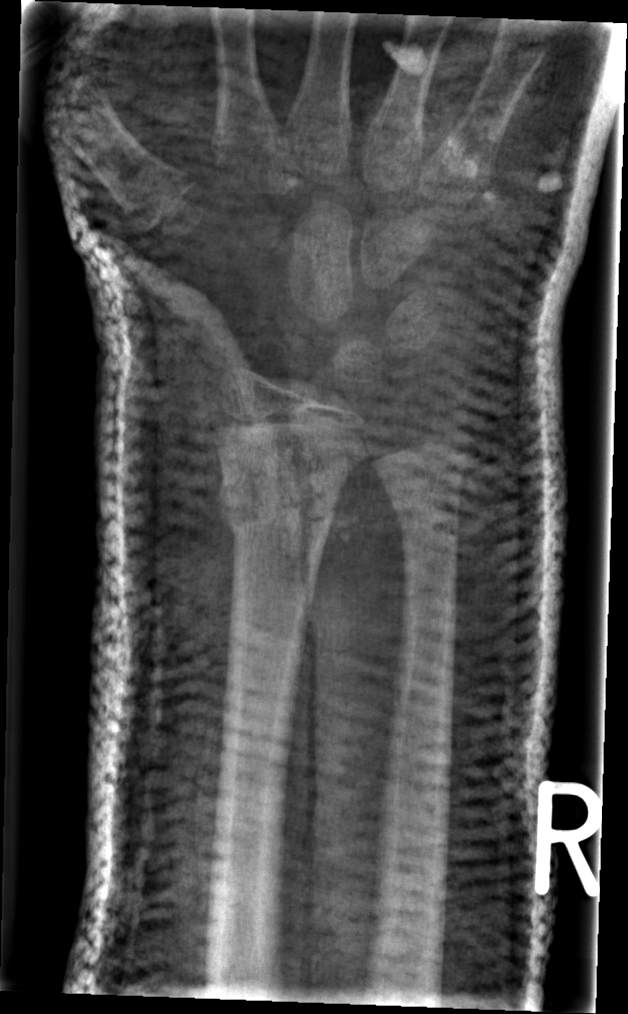
PA/AP projection · Rt plain radiograph of the wrist · in cast · image width 90.4 mm · 628 x 1014 px:
fracture: 2 @ [x1=216, y1=481, x2=337, y2=544], [x1=384, y1=478, x2=464, y2=525]
ao: 23-M/3.1